Lateral view; L pediatric wrist radiograph; 8.5-year-old female — 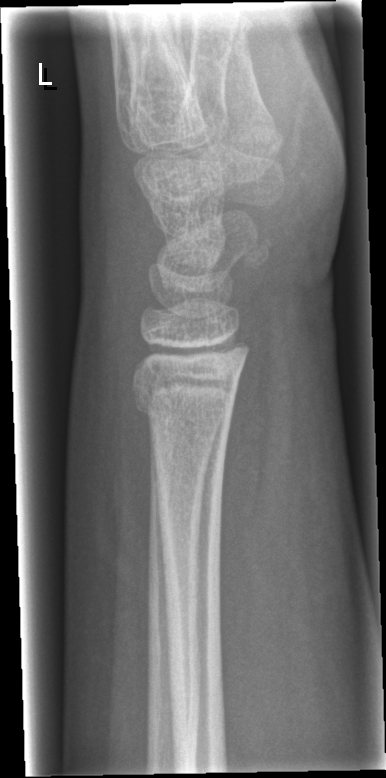

(bounding boxes in image-pixel xyxy)
Bone fracture: 1 @ [x1=129, y1=368, x2=245, y2=438]